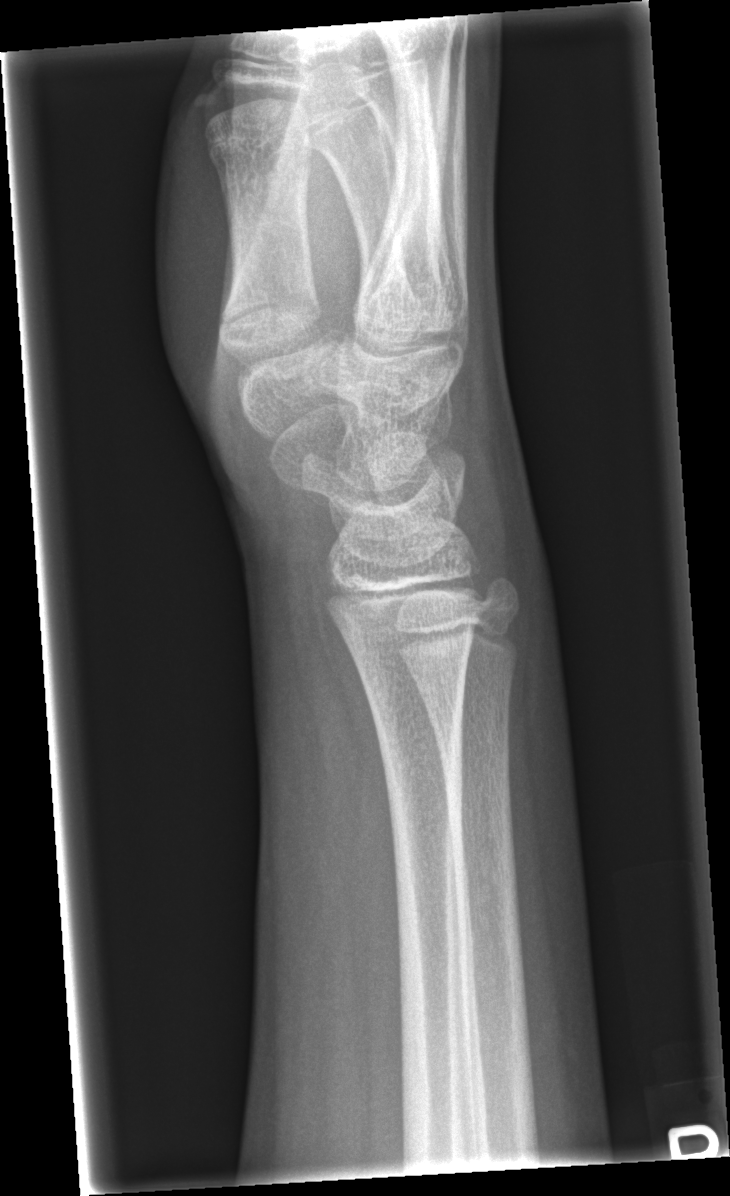 Lat view; right wrist plain film.
No fracture annotation.